Lateral projection; left wrist plain radiograph of the wrist; male, 6.3 yo

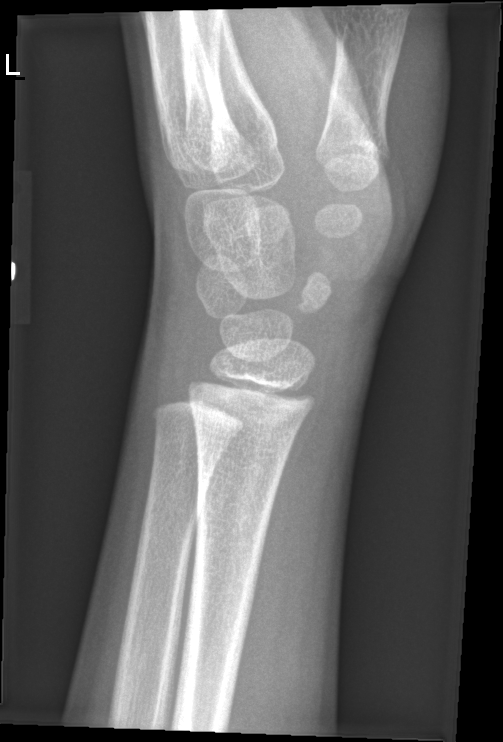
* No fracture labeled.